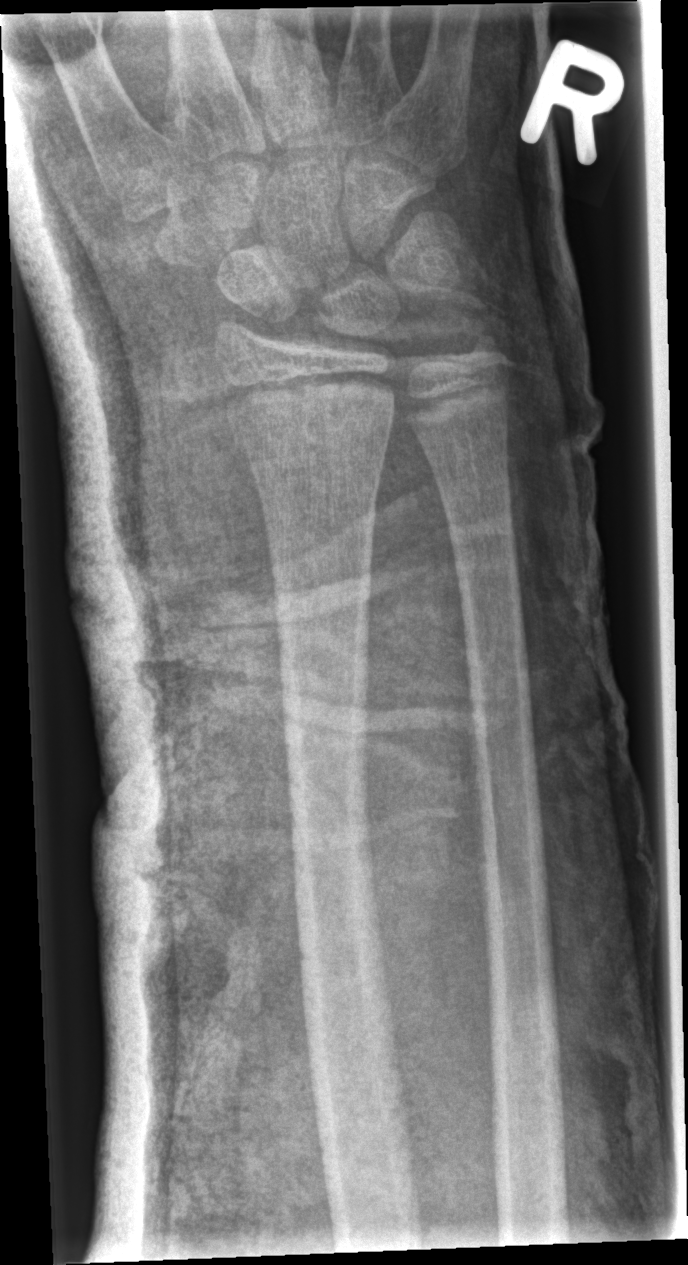
Right wrist XR, posteroanterior view, age 9.7 y, female, image 99.1 mm wide.
Fx identified at bbox(219, 366, 399, 453).
AO/OTA classification: 23r-E/2.1; 23u-E/7.